PA/AP projection | R plain radiograph of the wrist | 96.9 mm image width | image size 673x1082. 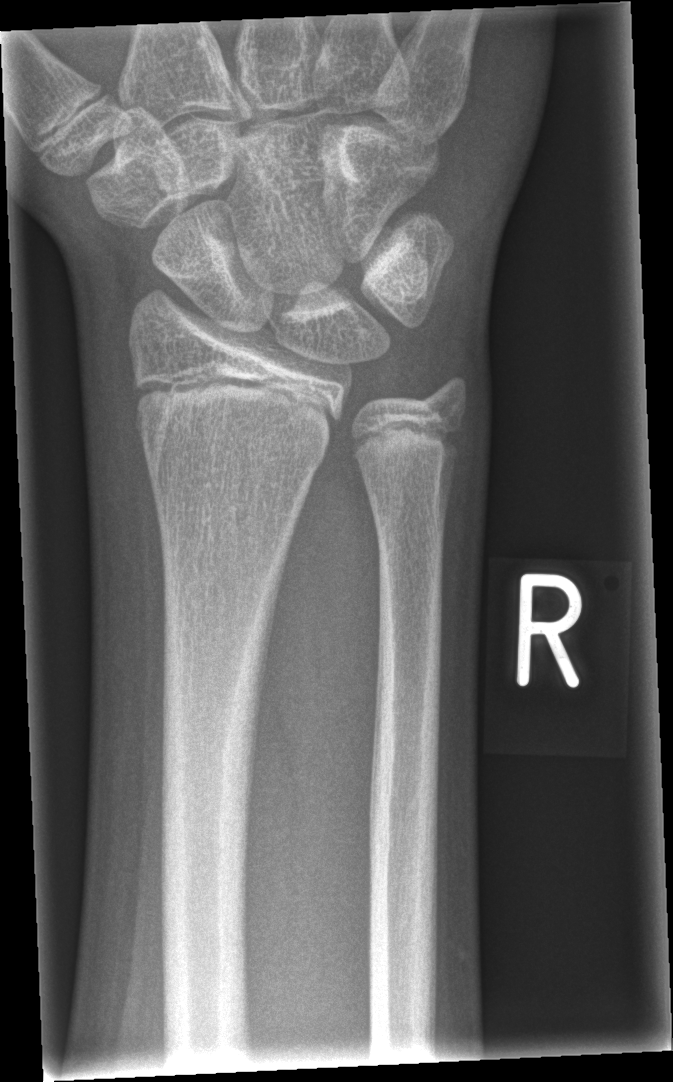
Bone fracture = present but not clearly seen in this view
AO classification = 23r-M/2.1